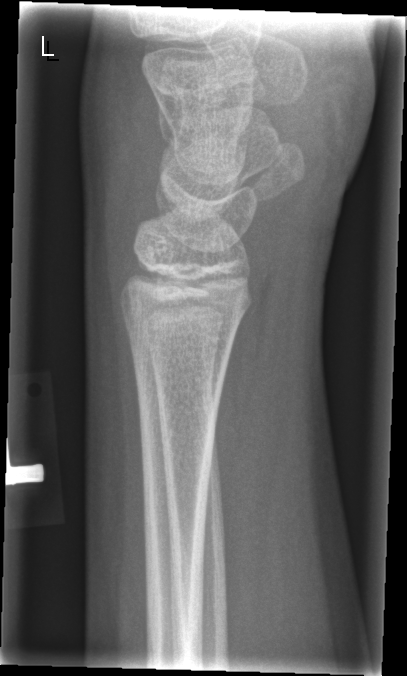
L wrist radiograph, lat projection.
Findings: Soft-tissue finding — [x1=81, y1=50, x2=168, y2=270]. No fracture labeled.